PA; Lt wrist X-ray; image 84.0 mm wide 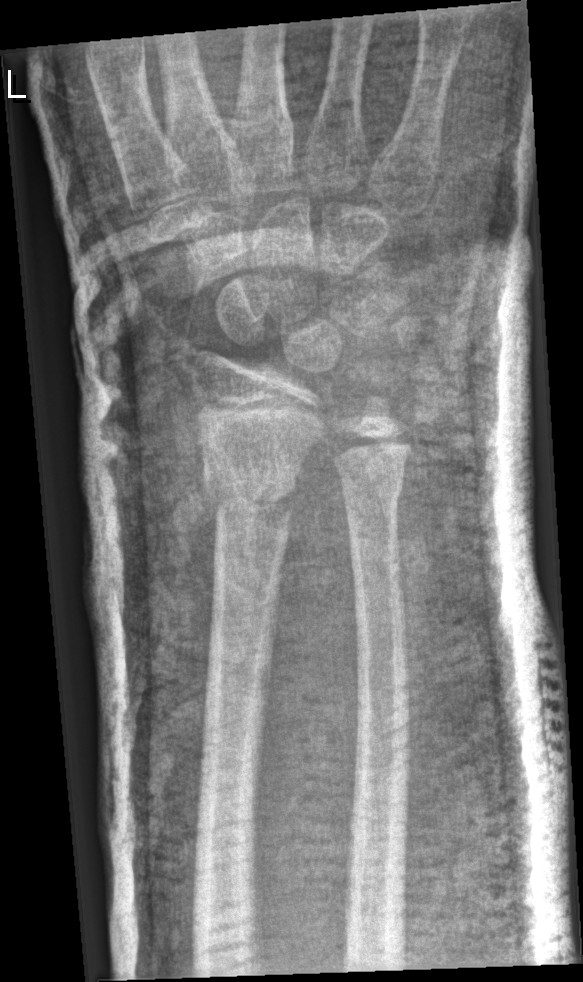
Two bone fractures at [198, 450, 302, 539]; [339, 460, 408, 518].
AO/OTA classification: 23r-M/3.1; 23u-M/2.1.